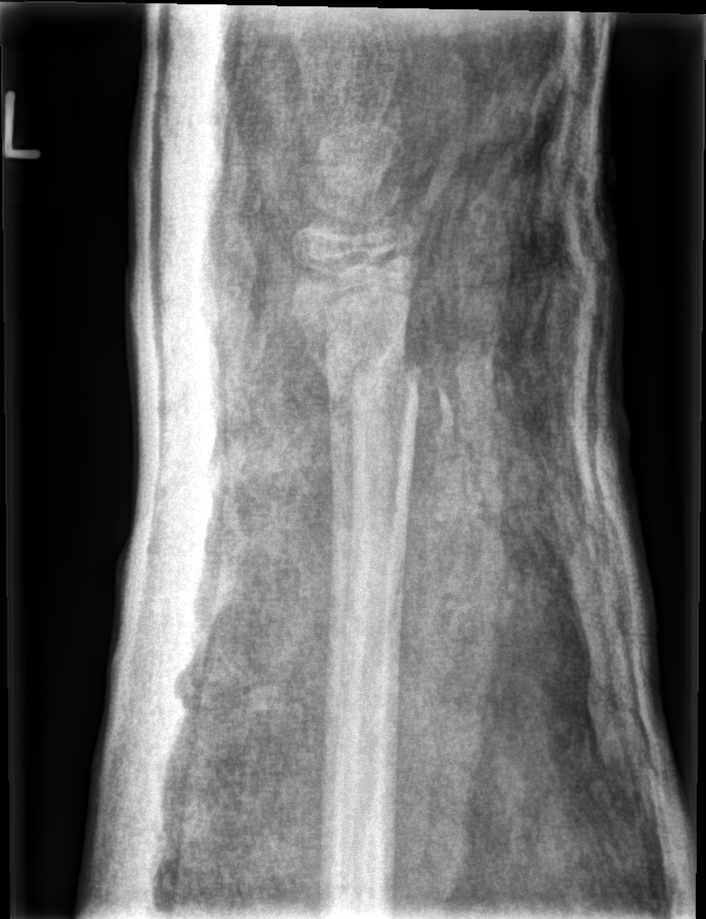 Left plain radiograph of the wrist · lateral projection · follow-up study · in cast · 101.7 mm image width · 706 x 919 px.
Fx identified at 314 343 424 407.